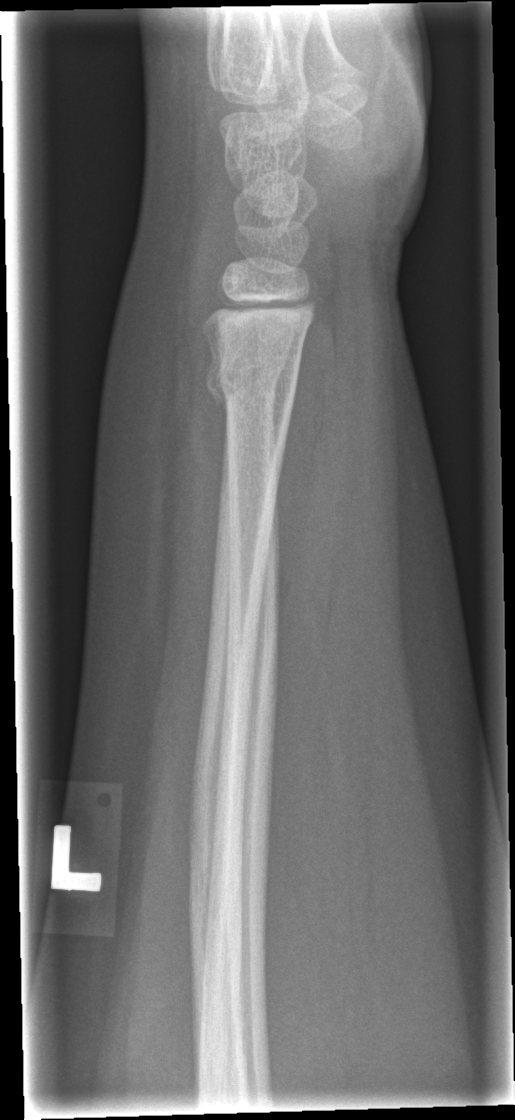

Lateral view · Lt pediatric wrist radiograph · detector: Siemens.
AO/OTA classification: 23-M/2.1. Fracture: [x1=204, y1=353, x2=301, y2=412].